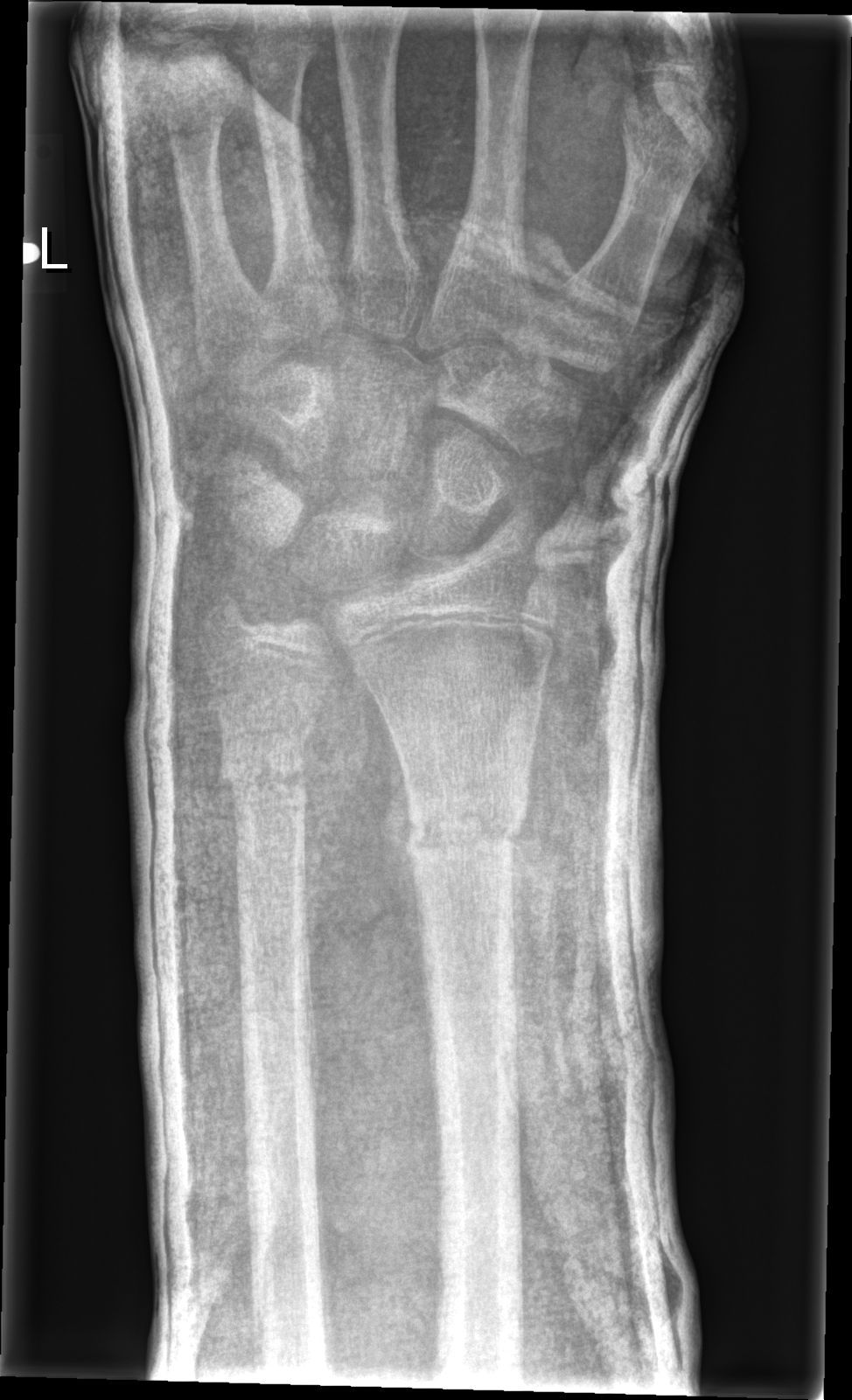
Lt wrist radiograph, PA, subsequent exam, cast in situ
FINDINGS — Two bone fractures at [x1=402, y1=788, x2=527, y2=865] [x1=216, y1=738, x2=312, y2=802]. Periosteal thickening identified at [x1=376, y1=698, x2=430, y2=1009]; [x1=509, y1=719, x2=545, y2=1118].